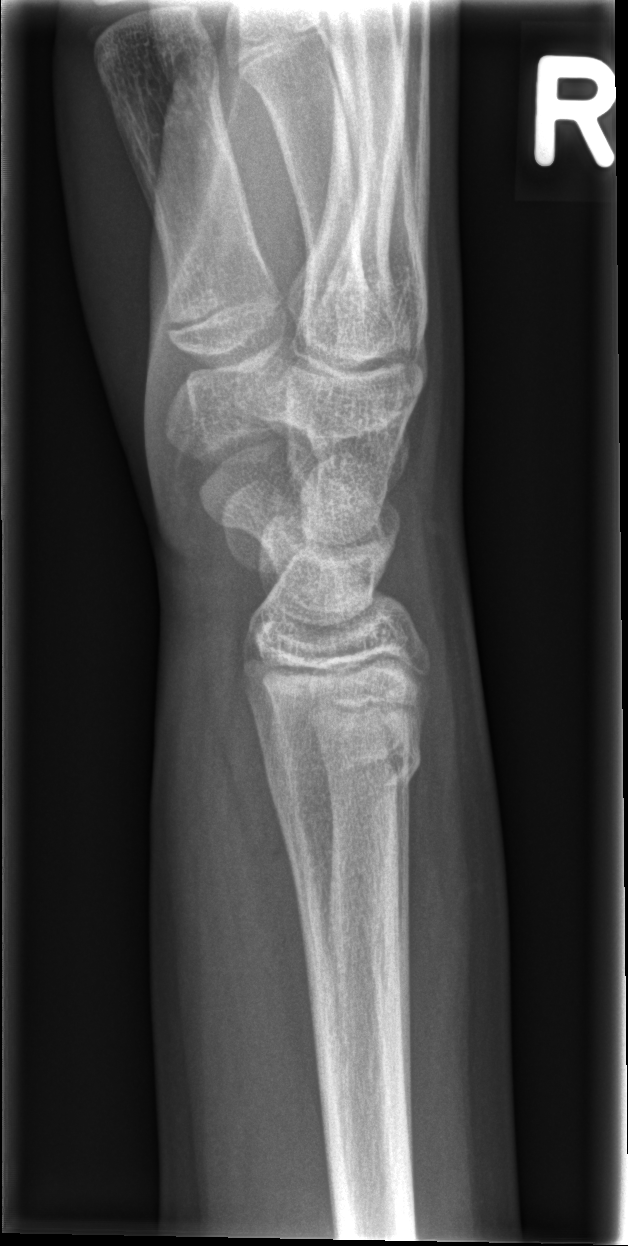

Lateral · right wrist radiograph · 13.9y M · 90.4 mm image width —
AO classification = 23r-M/2.1; 23u-E/7
Fx = 263,714,427,805